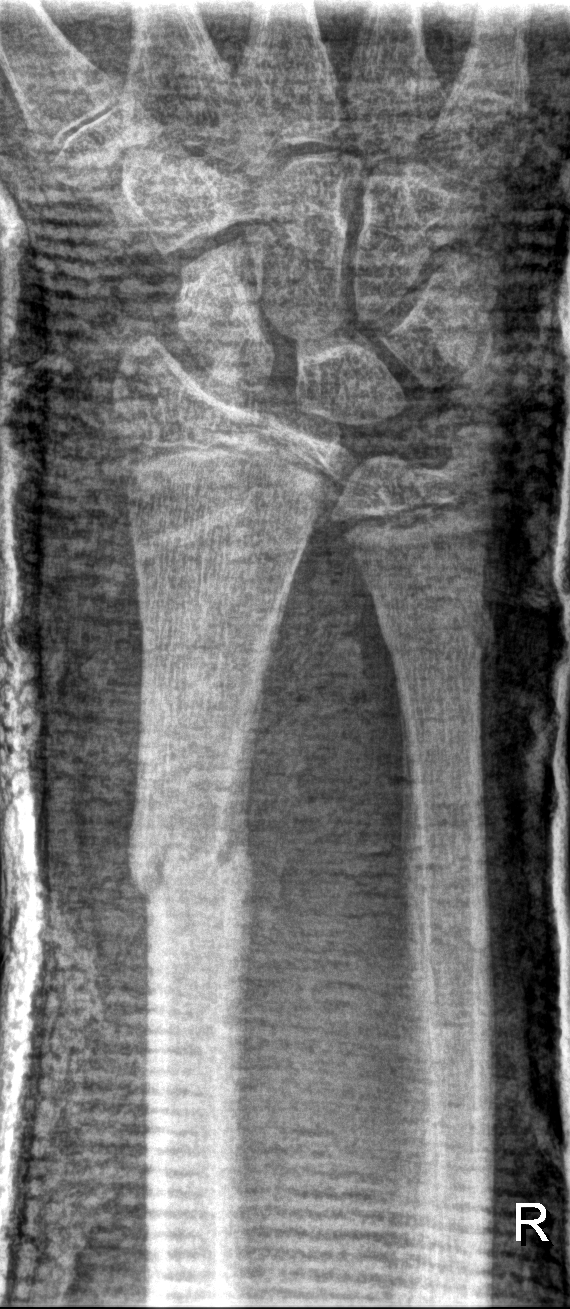

R wrist plain film · posteroanterior · in cast:
(pixel coordinates, top-left origin, xyxy)
Fracture = bbox(122, 800, 260, 917); bbox(369, 590, 501, 678)